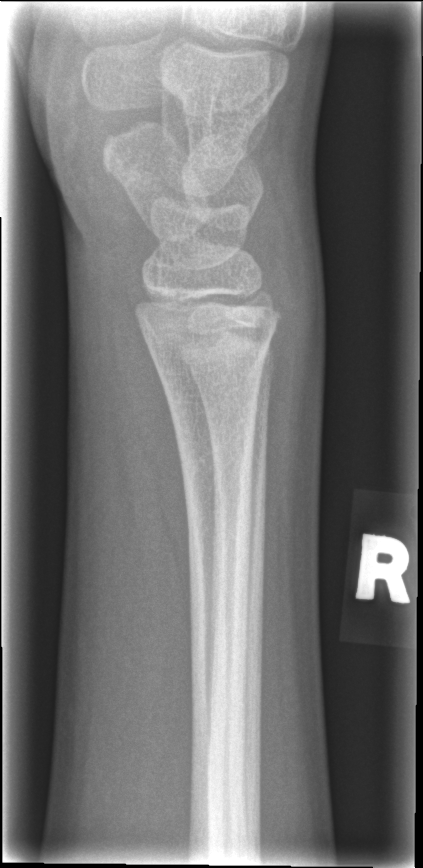 Right wrist plain film | lat | 423 by 868 pixels
Fx: none.